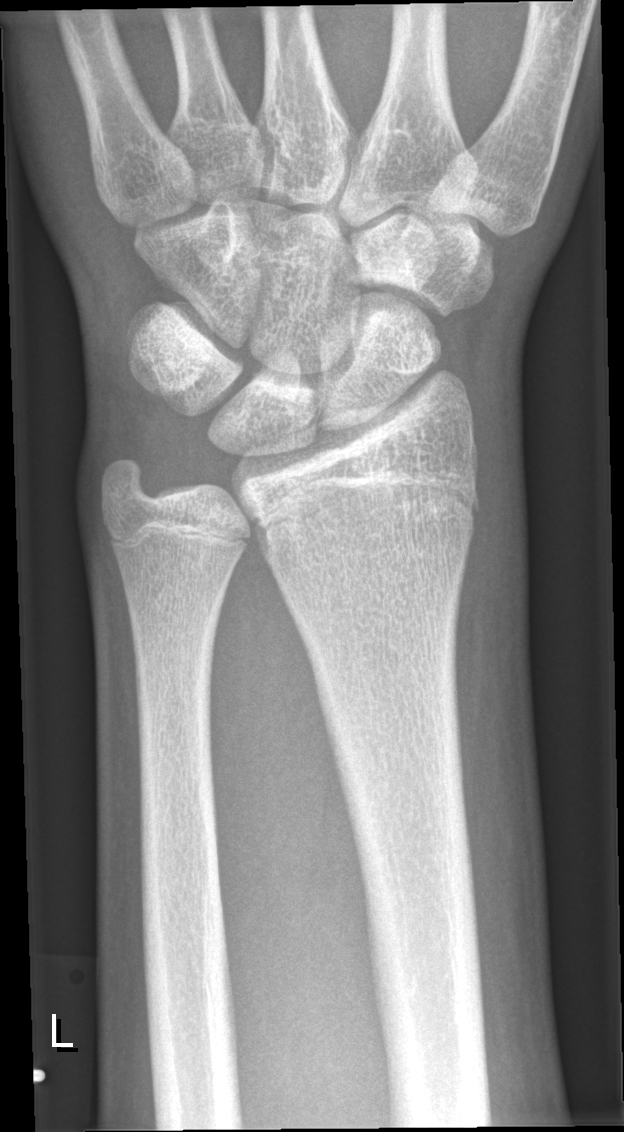 PA/AP projection · Lt plain radiograph of the wrist · image size 624x1132.
{
  "fracture": "none labeled"
}